PA/AP view, Rt wrist X-ray, age 9.4 y, boy:
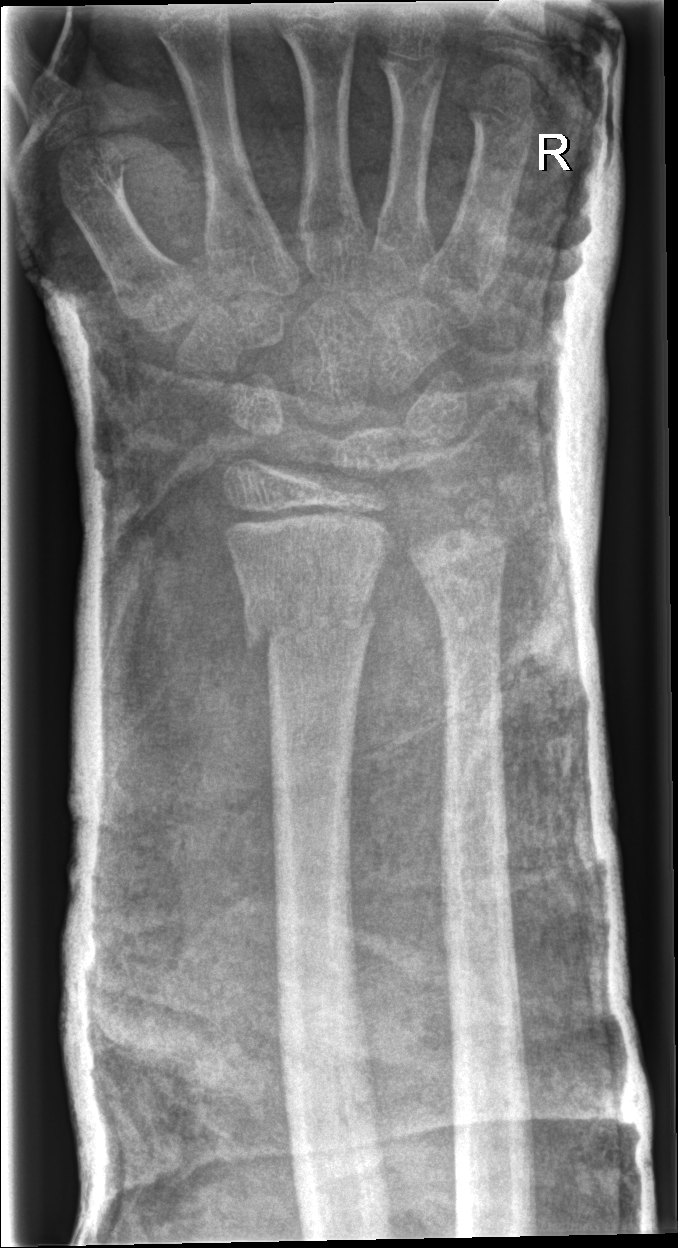

bone fracture = (239, 586, 379, 660)
AO/OTA = 23r-M/3.1; 23u-M/2.1